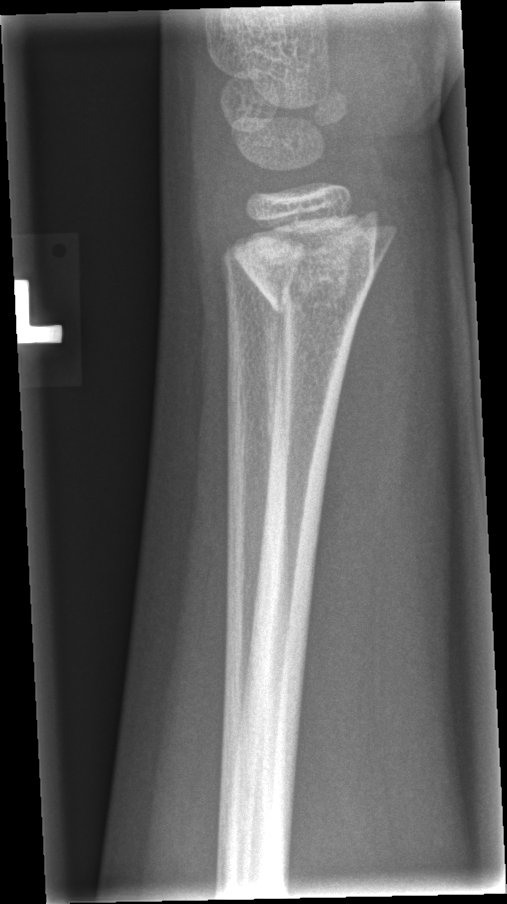

Lat | left wrist XR | age 8.9 y, male | 507x904.
FINDINGS: Fracture classified AO/OTA 23r-E/2.1. Bone fracture — [247, 243, 382, 328].